PA, left wrist plain film 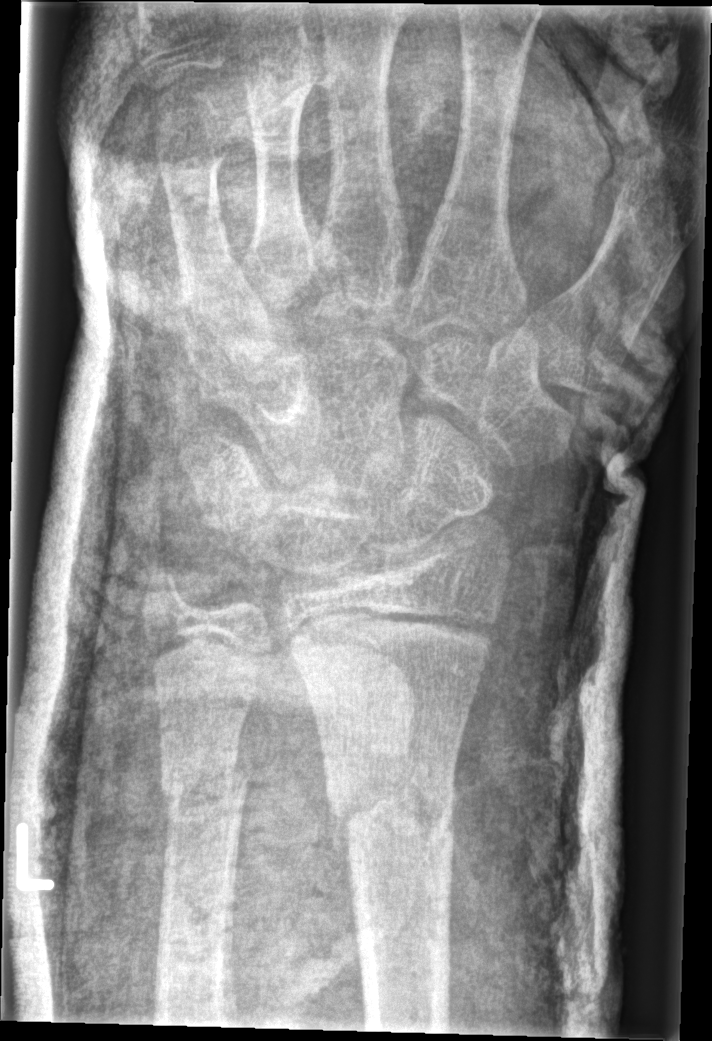
{
  "fracture": "[320, 751, 460, 857]; [155, 749, 251, 821]",
  "ao": "23-M/3.1"
}